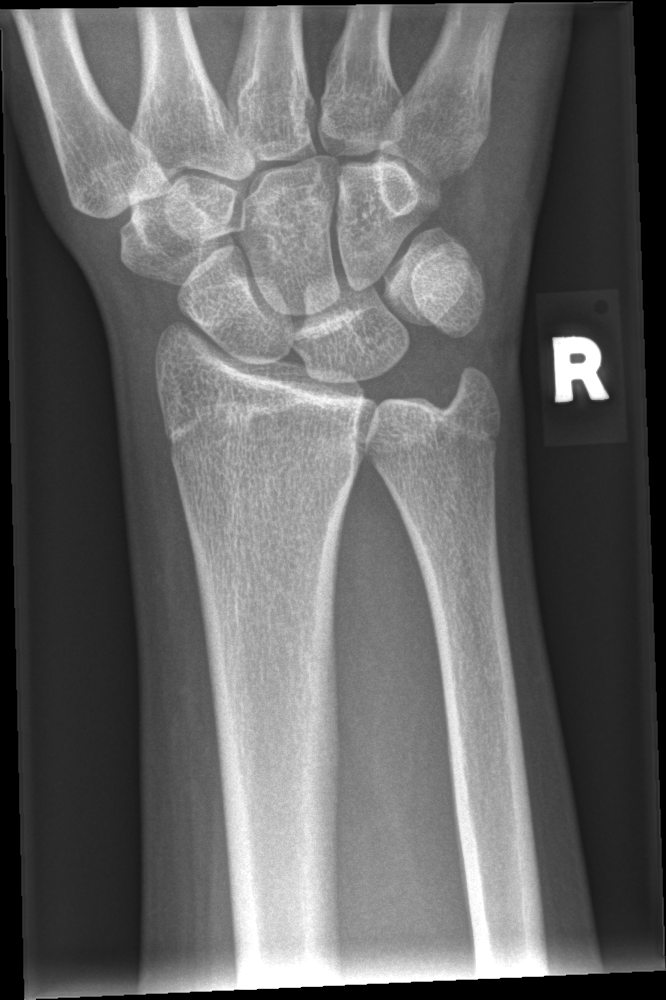

Rt wrist X-ray | PA/AP projection | age 15.8 y, girl | 666 by 1000 pixels
fracture = none labeled